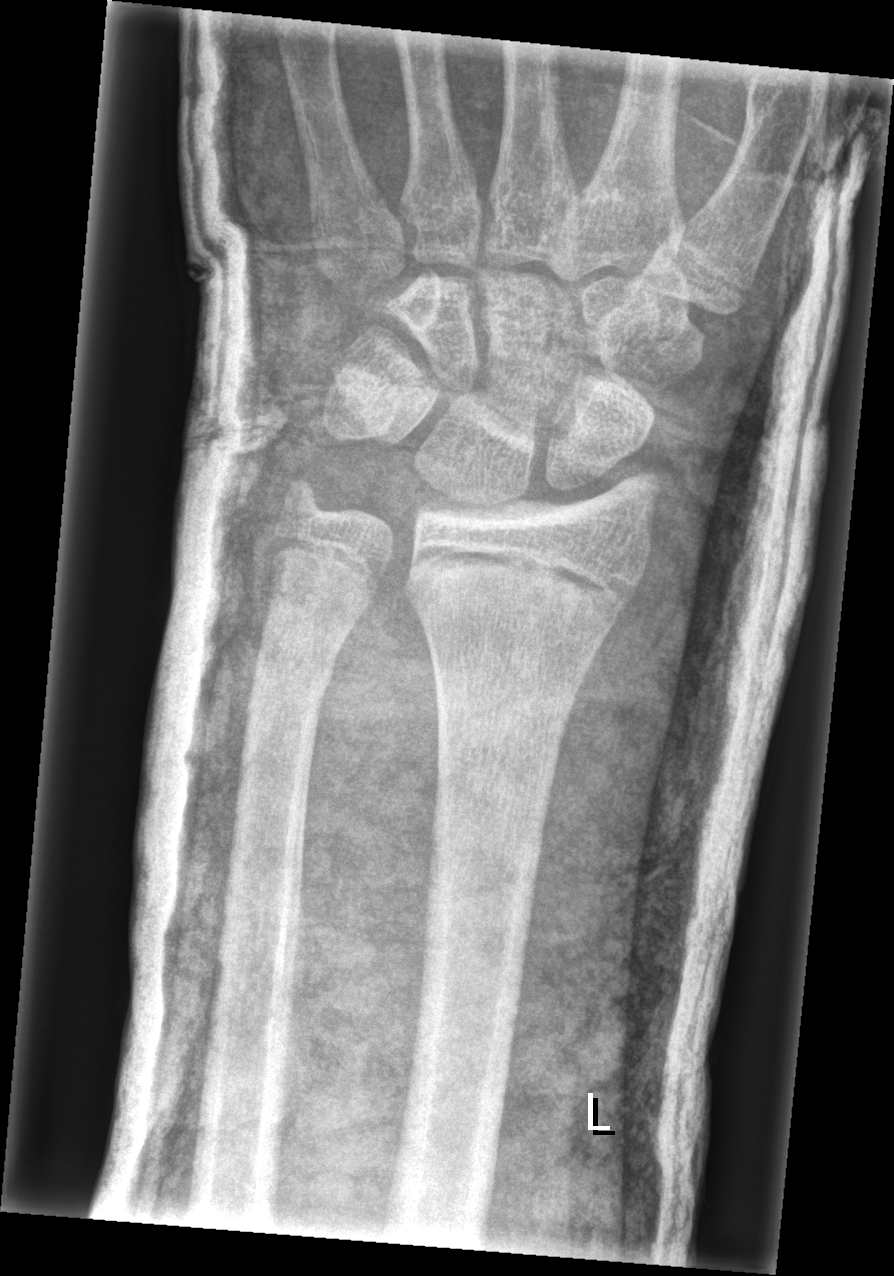 Left wrist XR; PA; age 13.6 y, boy; 894 x 1276 px:
* Fx identified at 401 544 645 634 | 249 619 343 699.
* Fracture classified AO/OTA 23r-E/2.1; 23u-M/2.1.